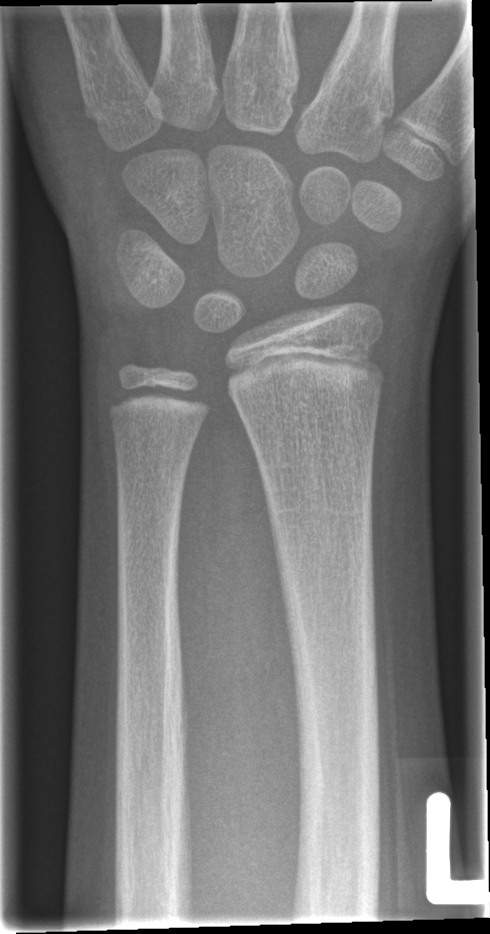
Posteroanterior projection · Lt wrist X-ray · initial study:
Fracture: none labeled.